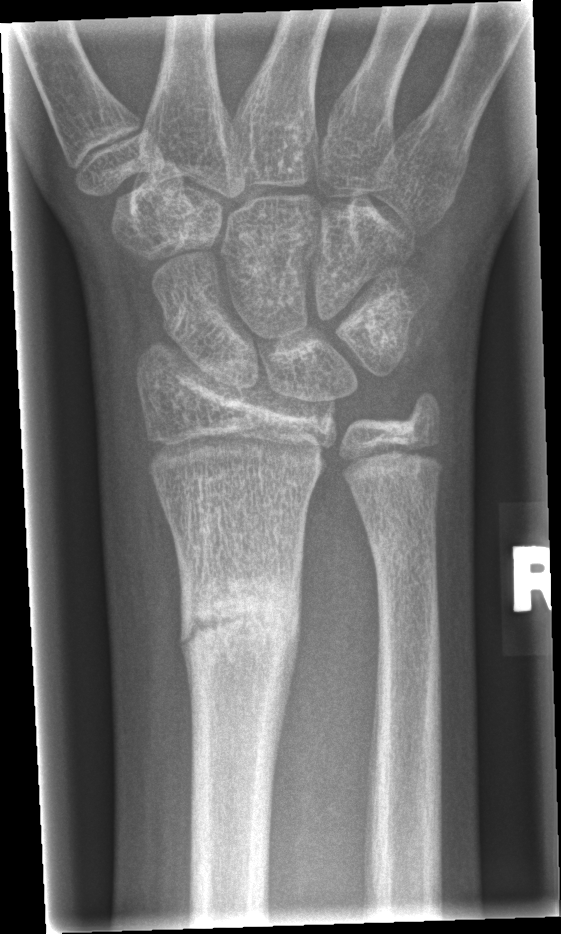

Posteroanterior view, Rt wrist XR, 80.8 mm image width.
* Boxes as x1,y1,x2,y2 (top-left / bottom-right, pixel units).
* Two fractures at 174 570 305 695; 367 526 440 584.
* Fracture classified AO/OTA 23r-M/3.1; 23u-M/2.1.